Lat · right wrist X-ray · index exam · 577x1284 —
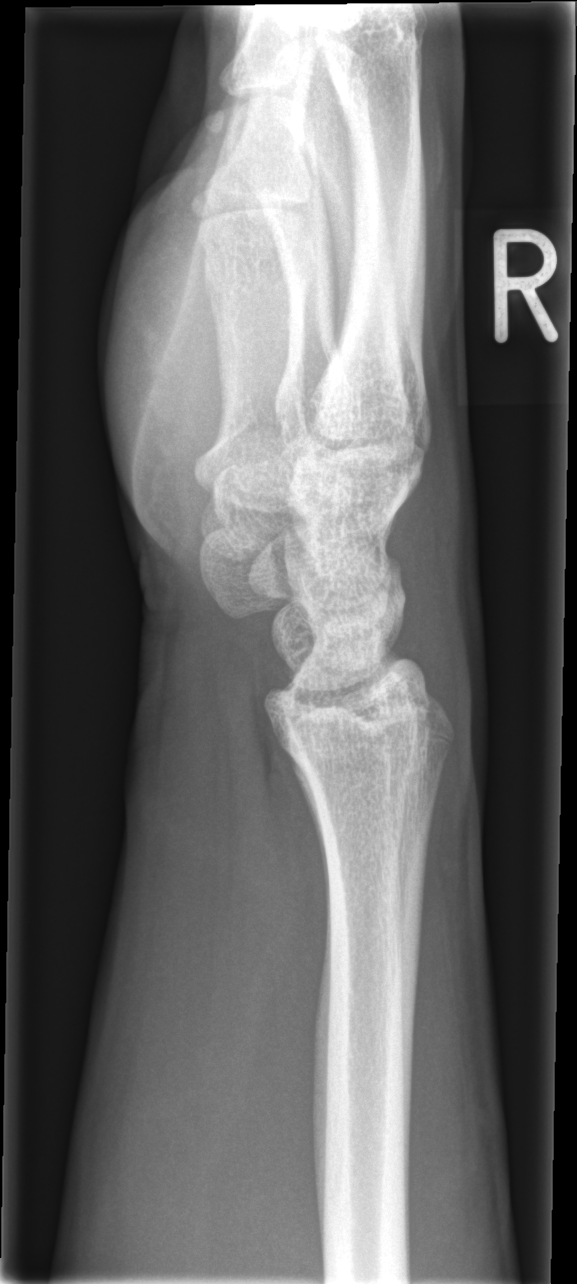
Findings: No Fx annotated.